Rt wrist X-ray; PA; male, 1.3 yo
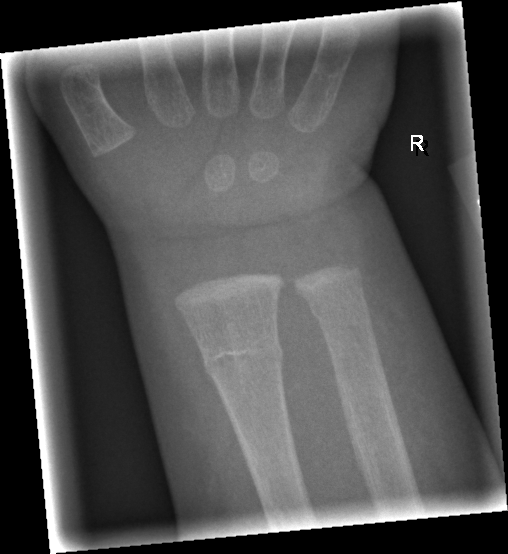

Two Fx at bbox(200, 337, 286, 379) bbox(308, 289, 372, 324). Fracture classified AO/OTA 23-M/2.1.